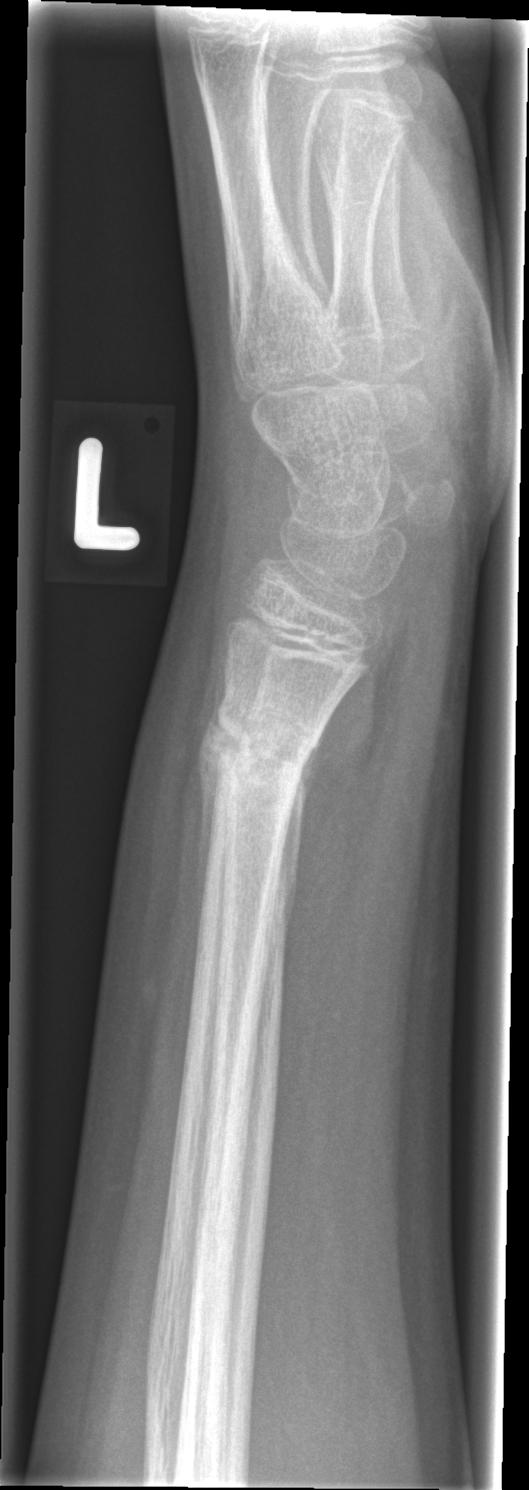 L wrist radiograph · lateral projection · pediatric patient (male, age 10.6) · 529x1490
FINDINGS: Osteopenia. Periosteal new bone identified at 261,721,328,981; 198,629,230,946. Bone fracture: 192,707,320,808.